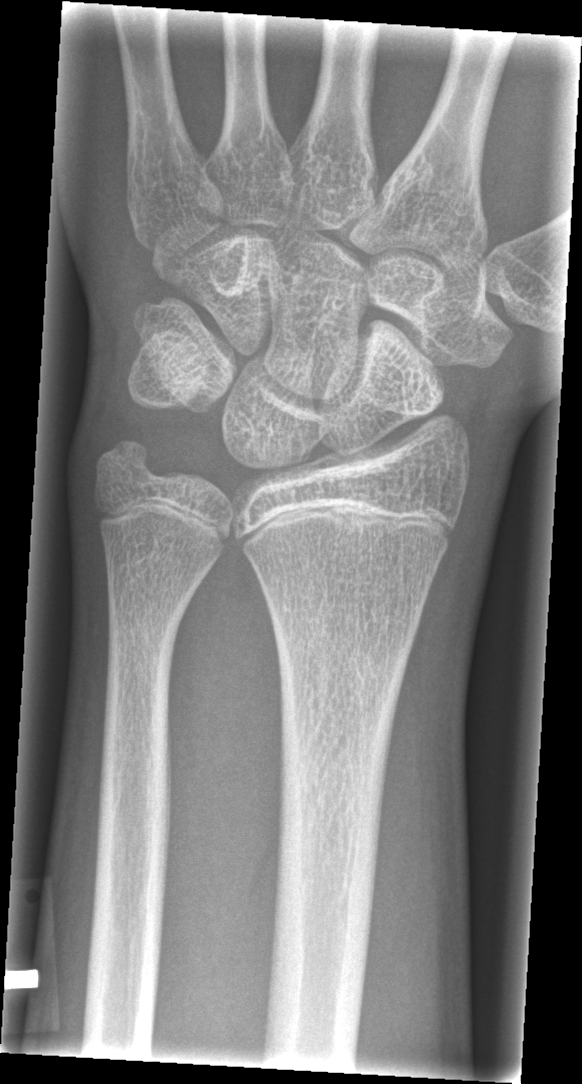
Frontal projection, left wrist XR, image 83.8 mm wide
FINDINGS: (boxes as x1,y1,x2,y2 (top-left / bottom-right, pixel units)) Fracture identified at (266, 609, 413, 713); (101, 599, 188, 696); (92, 435, 161, 488).